Lat projection, Lt wrist X-ray, 13.7-year-old female, in cast.

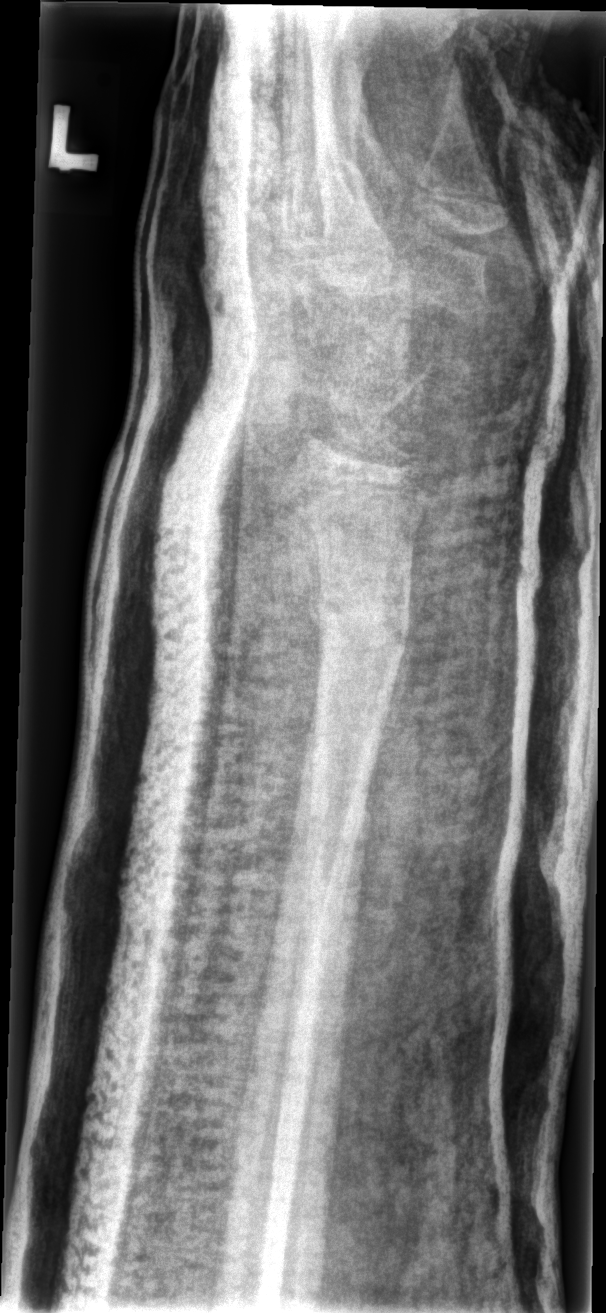 bone fracture = [309, 572, 415, 658]